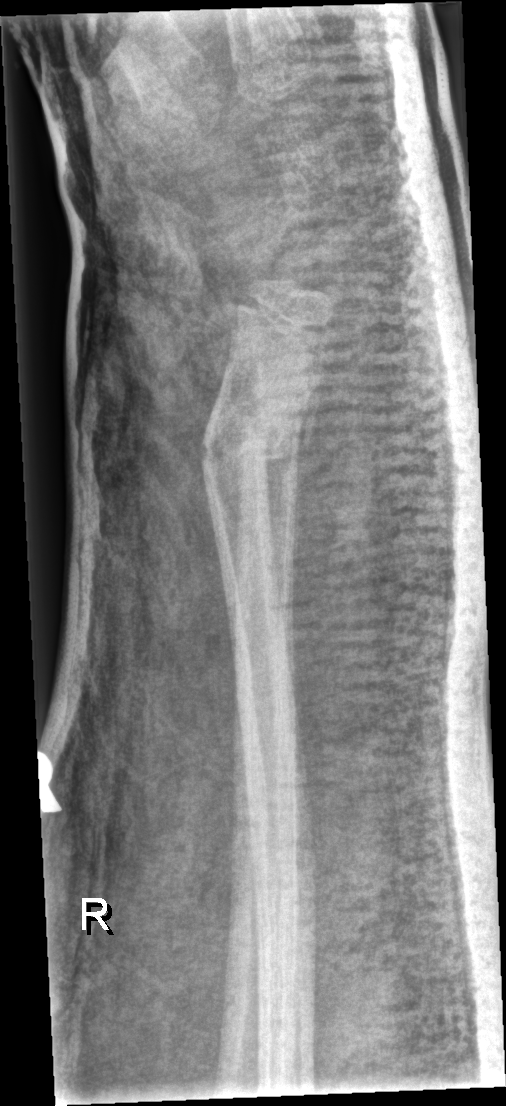

Lat; R plain radiograph of the wrist; cast in situ; image width 72.9 mm
Bone fracture identified at [x1=199, y1=388, x2=322, y2=502]. AO/OTA classification: 23-M/3.1.